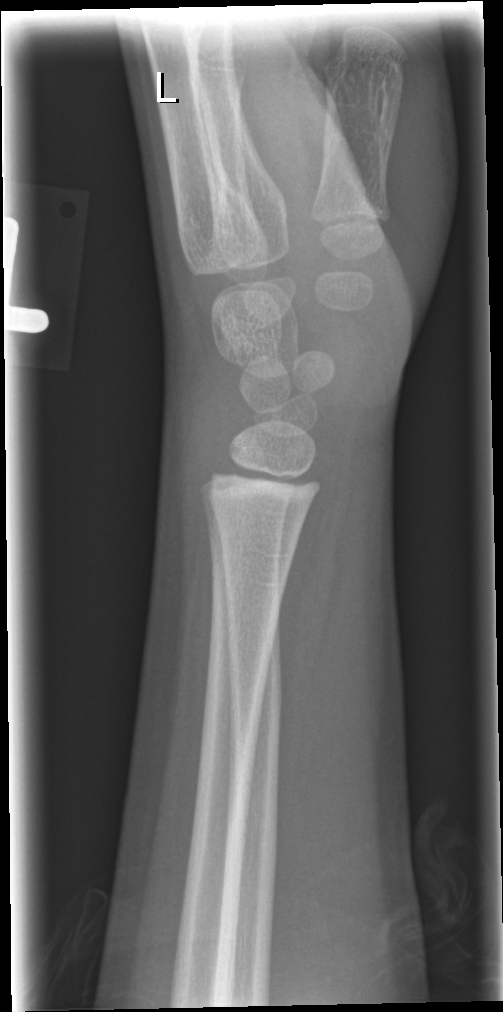

Lateral view · Lt wrist X-ray · pediatric patient (female, age 5.8) —
Q: Fracture present?
A: Fx: none